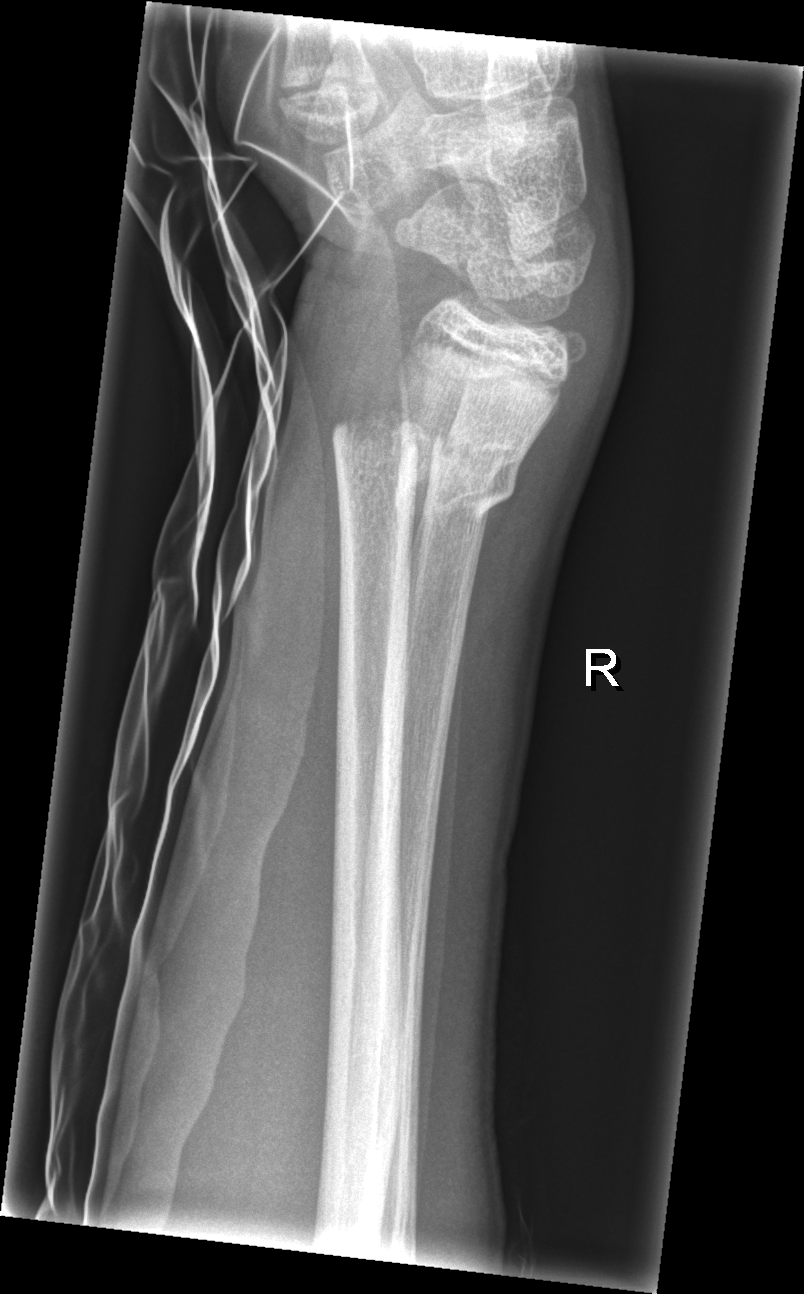 Rt plain radiograph of the wrist | lateral projection.
Pixel coordinates, top-left origin, xyxy. Bone fracture identified at 426 425 523 521 | 327 410 444 486. Fracture classified AO/OTA 23-M/3.1.